Frontal projection; left wrist X-ray; age 10.8 y, male; image width 85.4 mm; 593 x 1014 px — 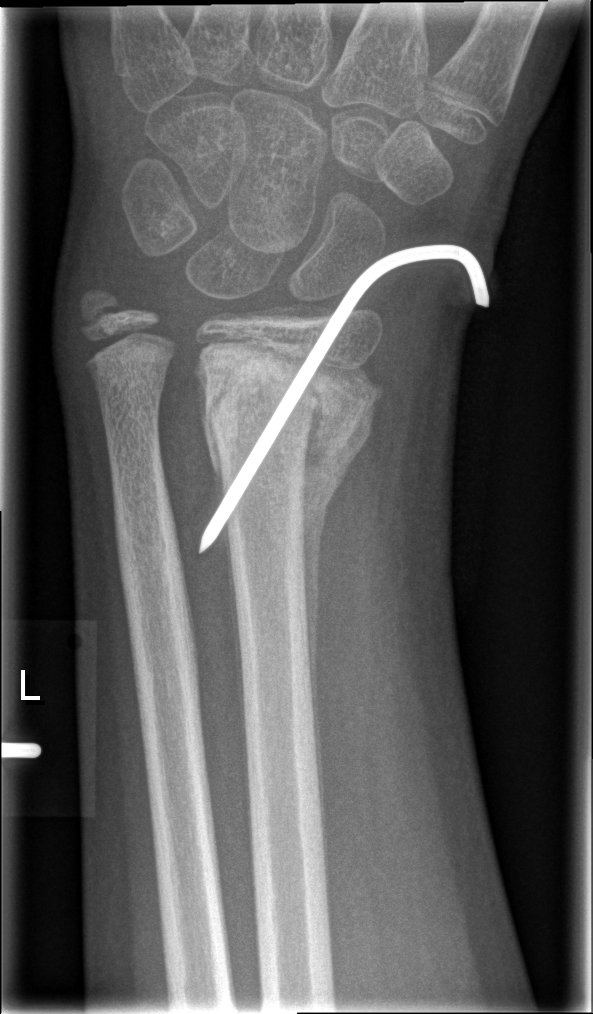

* Bounding boxes in image-pixel xyxy.
* Periosteal new bone — [x1=300, y1=367, x2=385, y2=870] [x1=224, y1=521, x2=249, y2=830] [x1=197, y1=362, x2=224, y2=506].
* Fracture identified at [x1=192, y1=333, x2=388, y2=487]; [x1=76, y1=285, x2=139, y2=340].
* Fracture classified AO/OTA 23r-E/2.1; 23u-E/7.
* Hardware identified at [x1=196, y1=243, x2=490, y2=555].